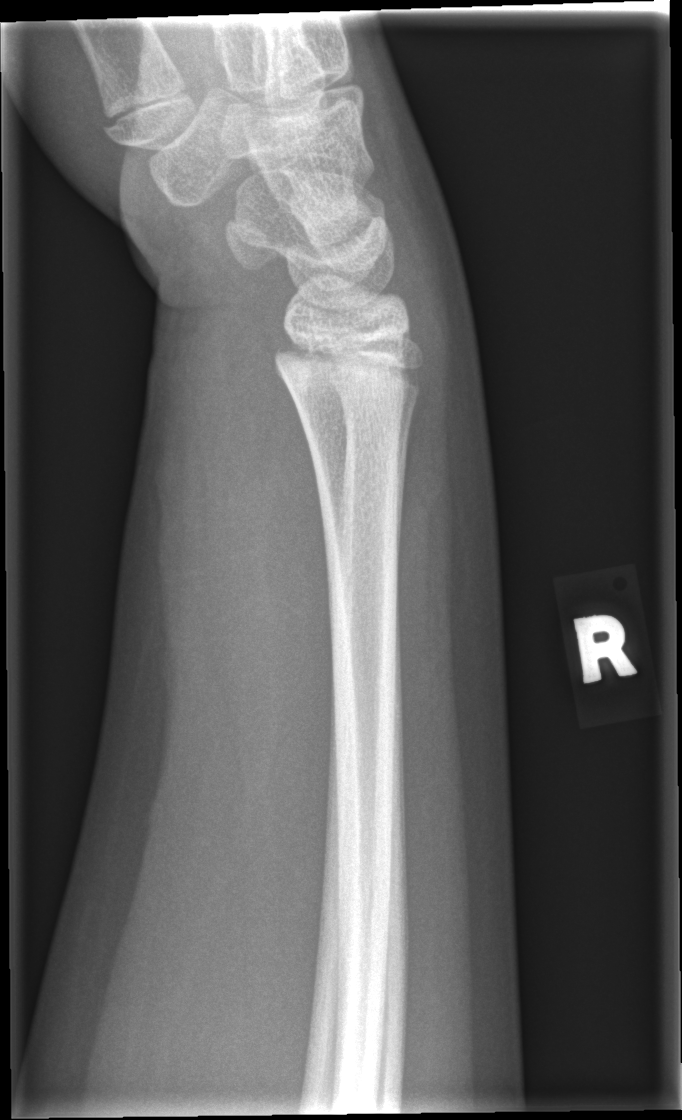 Right pediatric wrist radiograph · lateral · pediatric patient (female, age 10.9) —
Positive pronator fat-pad sign: 1 @ bbox(203, 340, 344, 833)
Bone fracture: none labeled